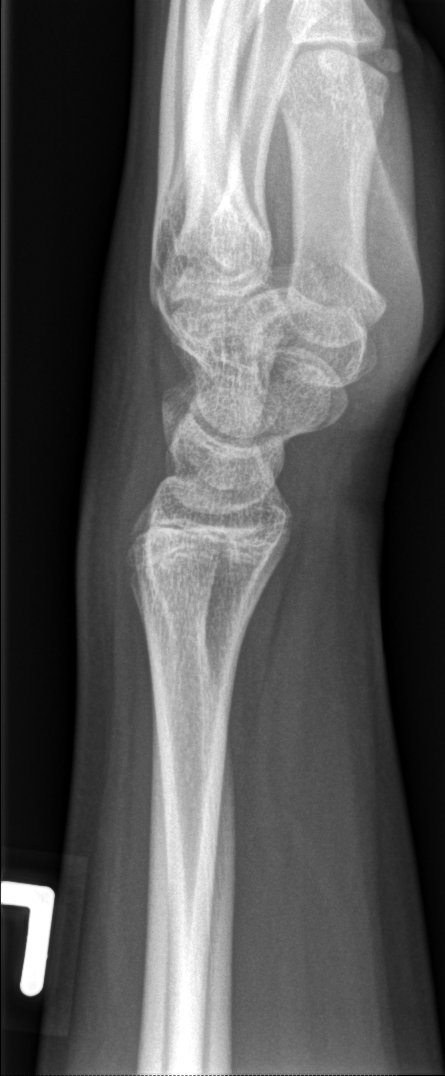
Left pediatric wrist radiograph | lateral view | age 14.2 y, female —
  fracture: none labeled